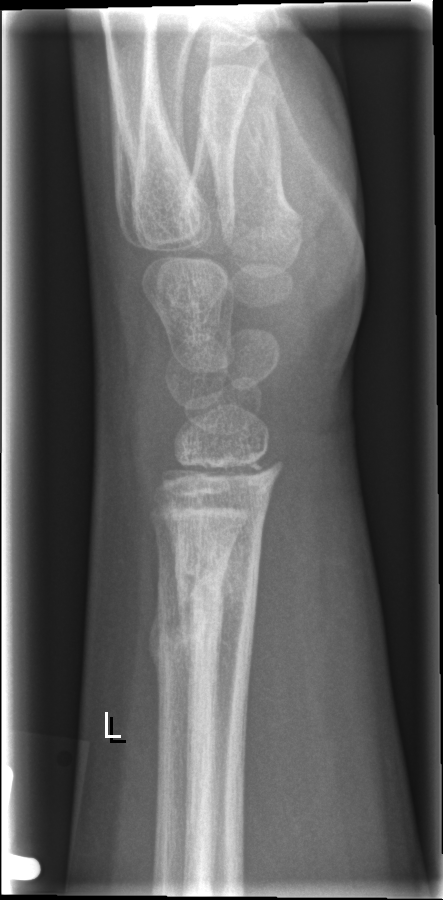
Lat | left wrist radiograph | 7.1y M | Siemens | 63.8 mm image width.
AO code: 23-M/2.1
bone fracture: 2 @ <172,543>-<260,632>; <145,612>-<224,680>